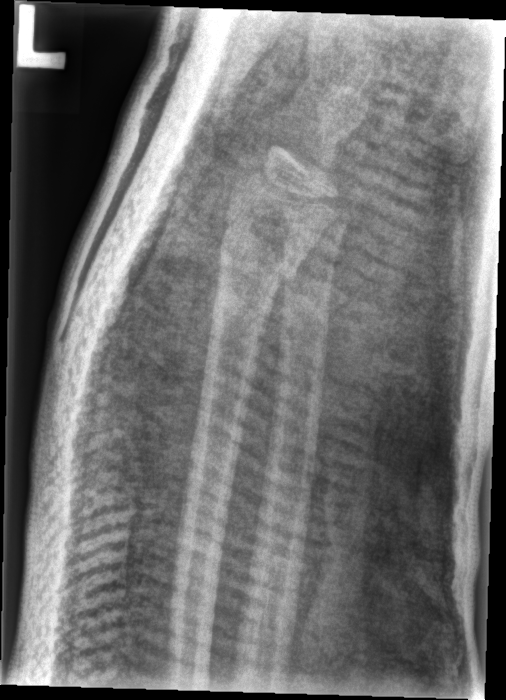

Lateral projection, left wrist XR, age 6.4 y, female.
  fracture: 1 @ (left=213, top=236, right=300, bottom=299)
  ao: 23-M/3.1